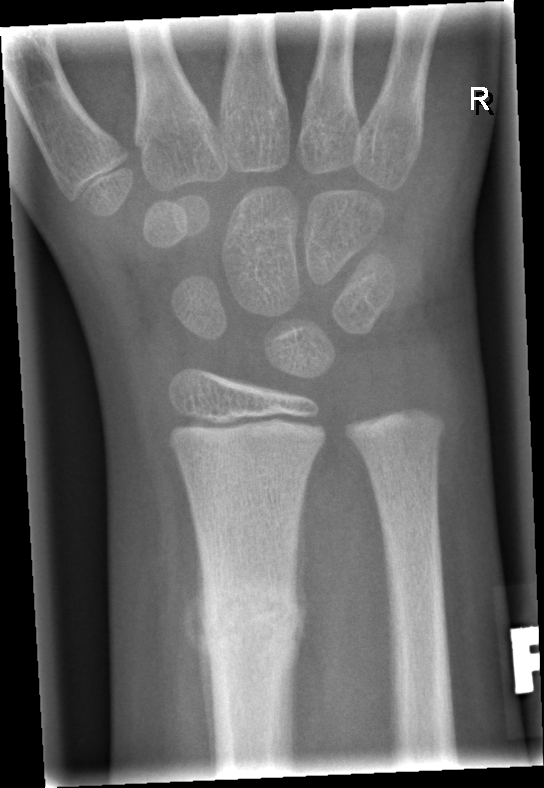 PA/AP view · right pediatric wrist radiograph · subsequent exam.
* Bounding boxes in image-pixel xyxy.
* Periosteal thickening identified at (left=183, top=532, right=218, bottom=781) (left=291, top=488, right=309, bottom=681).
* Bone fracture: (left=193, top=581, right=307, bottom=660).